Lat projection; right wrist XR; age 14.9 y, boy; follow-up: 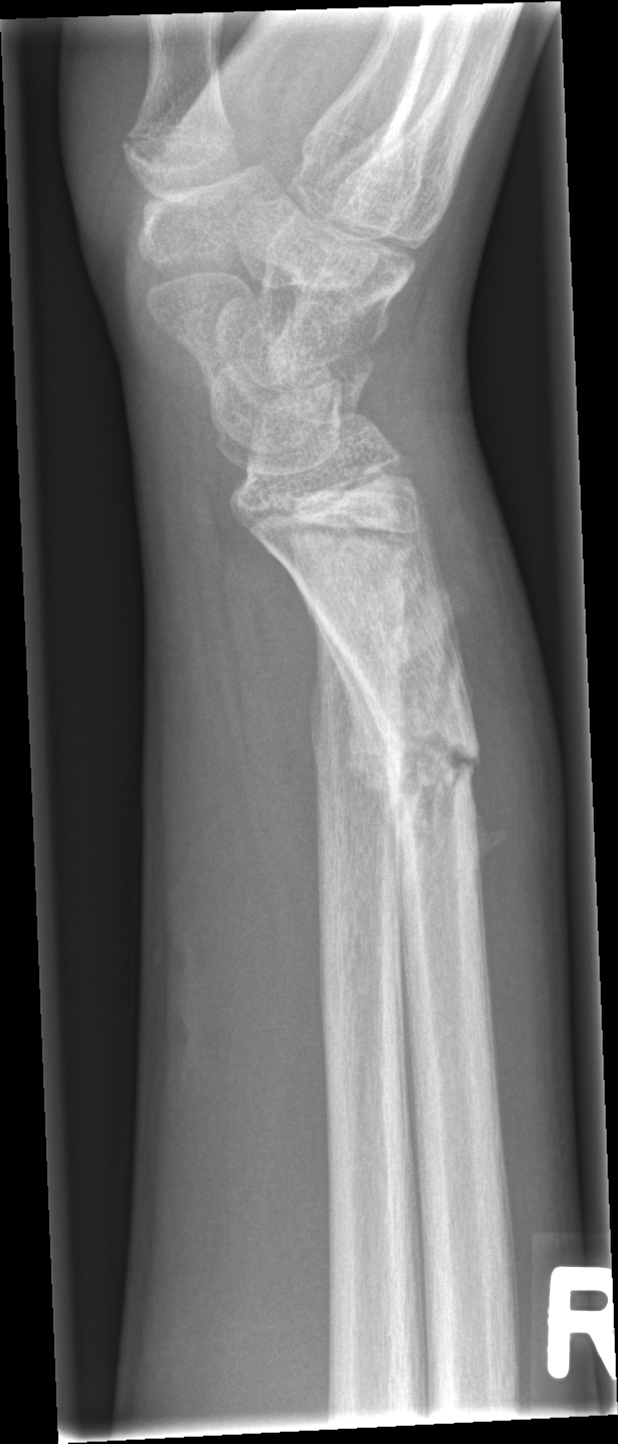
Osteopenia. Periosteal reaction identified at bbox(301, 592, 413, 954). Bone fracture — bbox(366, 695, 488, 850). AO code 23-M/3.1.